Left wrist XR · frontal view · female, 8.5 yo · Siemens

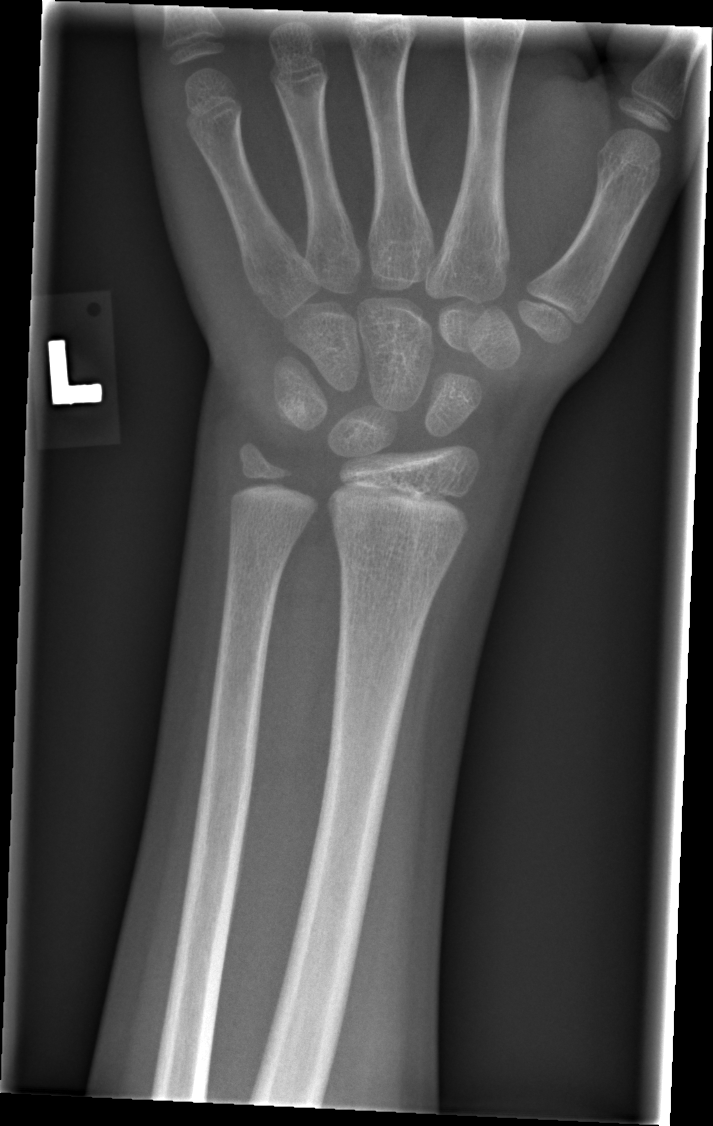 Fx present but not clearly seen in this view. Fracture classified AO/OTA 23r-M/2.1.